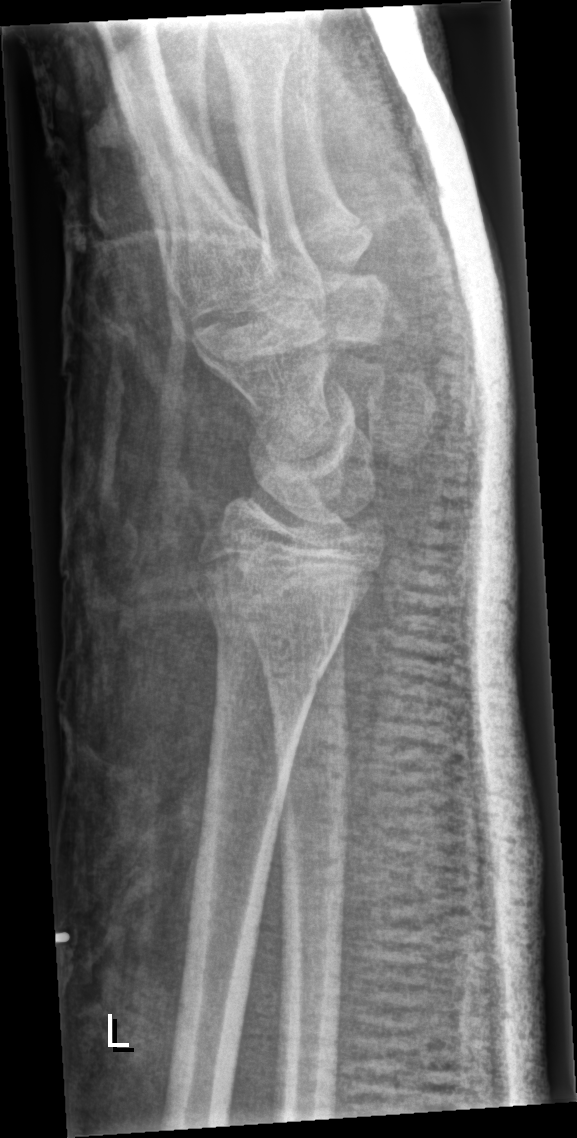 Lateral view; Lt wrist radiograph —
Fracture — 186 565 358 692.